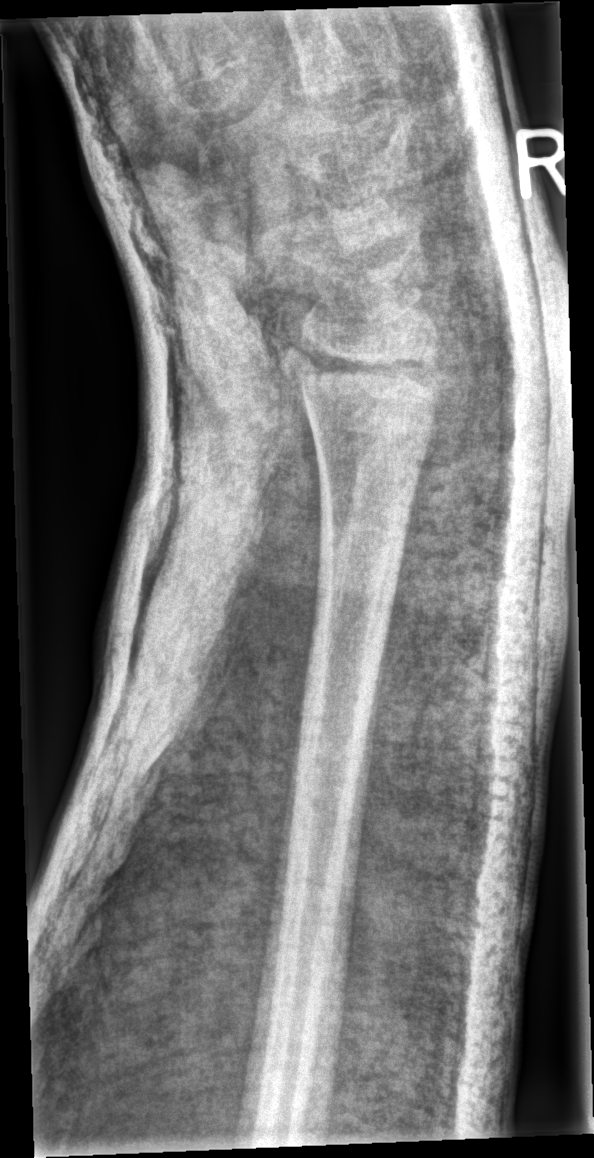

R pediatric wrist radiograph, lat, cast present
  fracture: 1 @ [273, 336, 463, 439]